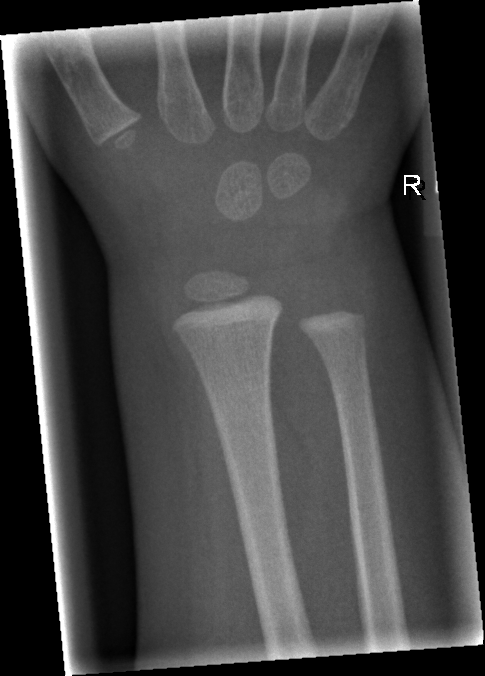
Right wrist XR, posteroanterior, 2.5-year-old female, presentation radiograph, 485 x 676 px:
FINDINGS — No Fx annotated.